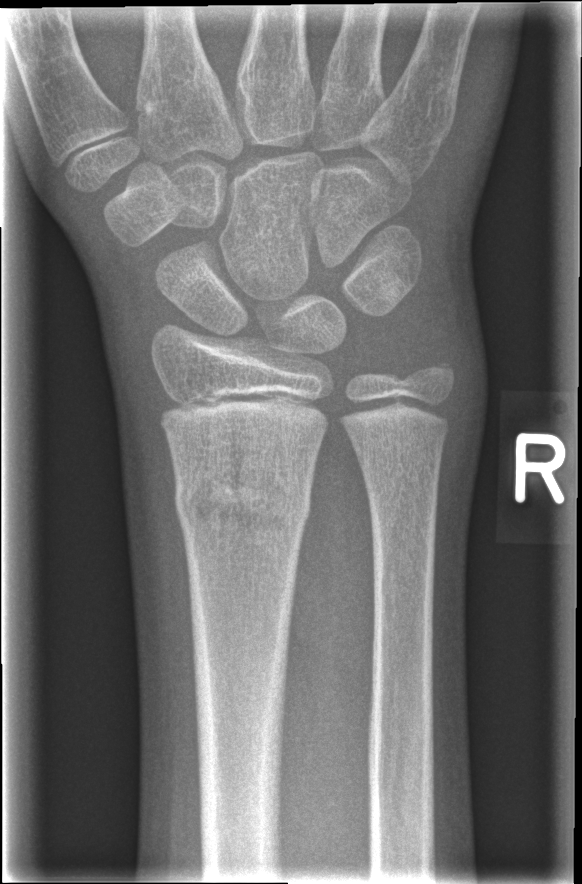
AP projection · right wrist pediatric wrist radiograph.
* Bounding boxes in image-pixel xyxy.
* Fracture classified AO/OTA 23r-M/2.1; 23u-E/7.
* Fractures — (169, 456, 314, 547) (395, 338, 468, 407).